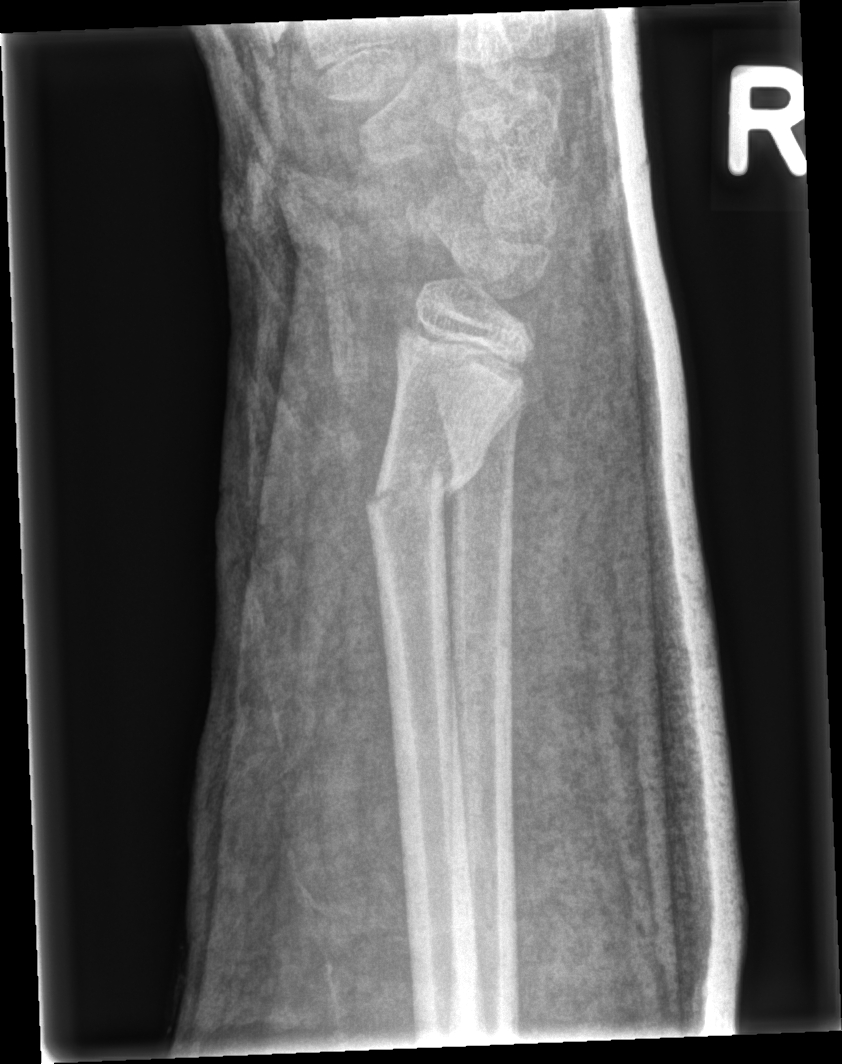
Lat view; R plain radiograph of the wrist; follow-up; 121.2 mm image width:
AO code: 23r-M/3.1; 23u-E/7
Fx: (left=356, top=452, right=476, bottom=530)